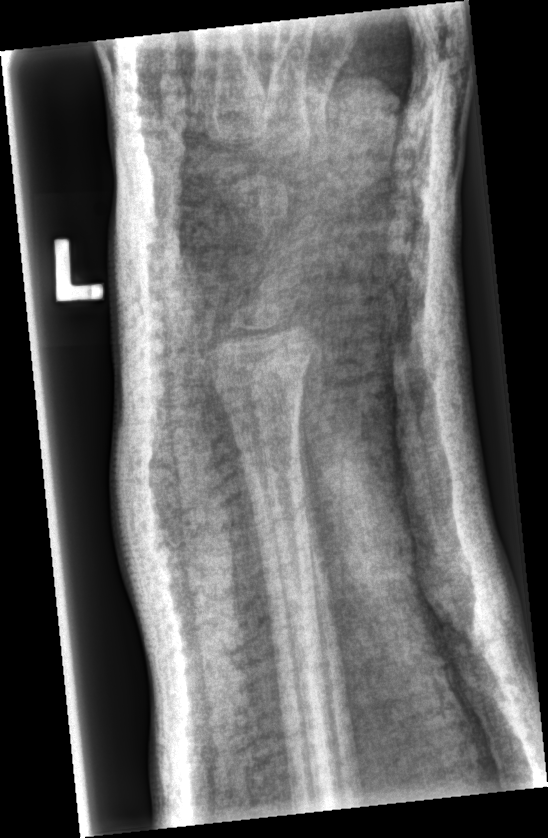
Left wrist plain film, lateral projection, boy, 5.6 yo, subsequent exam
AO code 23r-M/3.1. Fracture: present but not clearly seen in this view.